Lat view; left wrist XR; Siemens; image size 457x1164 — 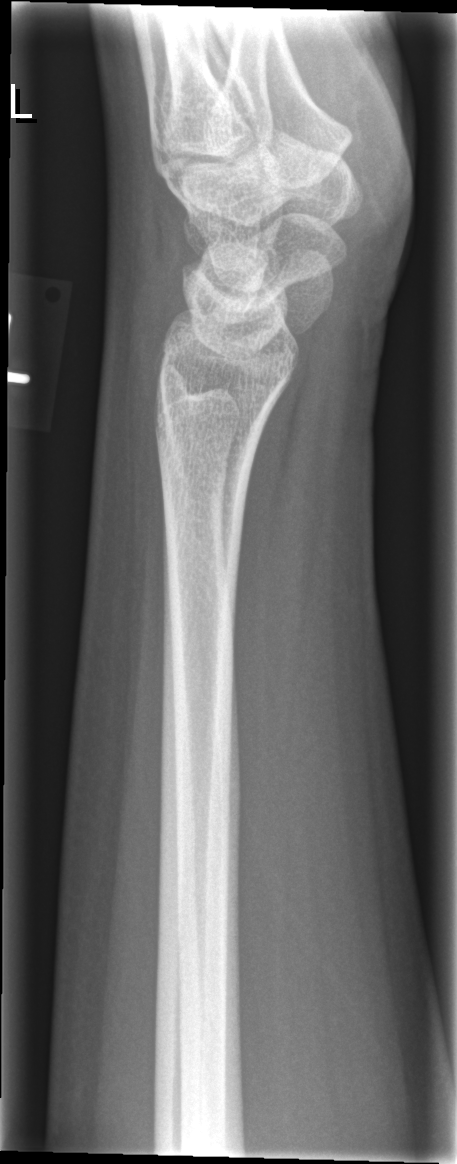
No fracture labeled.